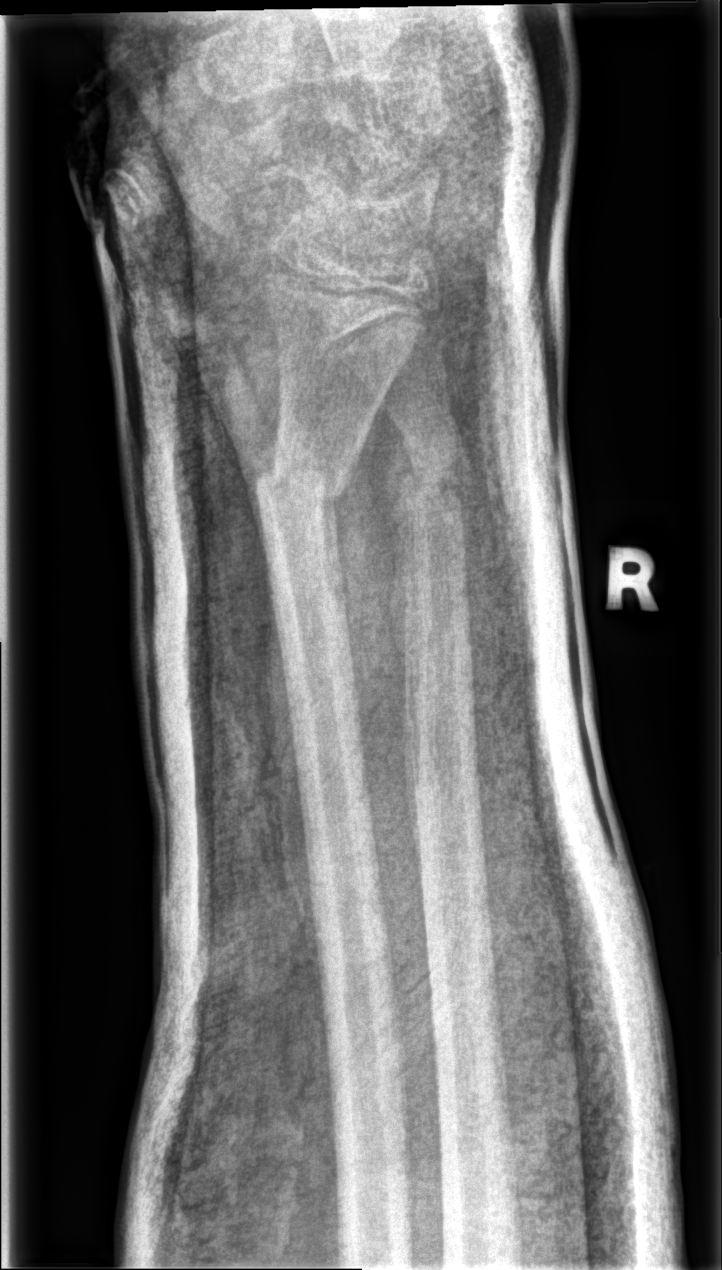
Right wrist plain film | oblique view | boy, 13 yo | cast present | 722 by 1270 pixels:
FINDINGS: (coordinates are [x1, y1, x2, y2] in image pixels) AO code 23-M/3.1. Fracture identified at bbox(248, 437, 354, 530) bbox(396, 446, 472, 524).